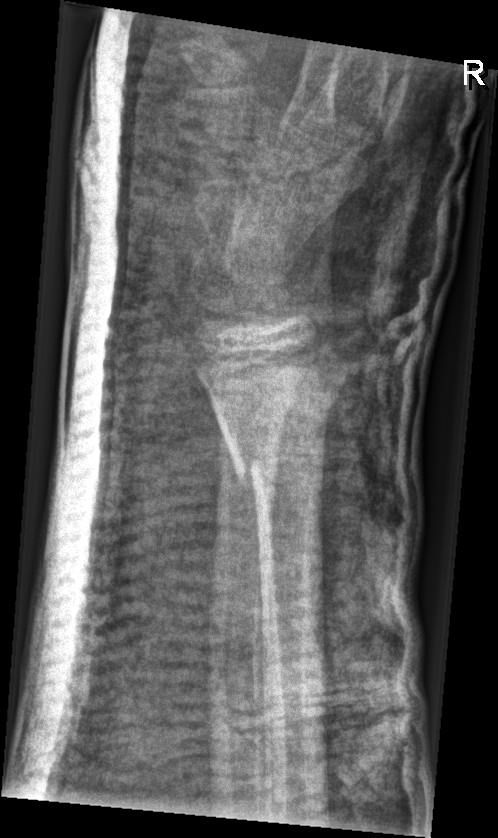 Lat | right wrist plain film | 11.7-year-old boy | 498x838
{"fracture": "1 @ <195,345>-<332,481>", "ao": "23r-M/3.1"}